PA/AP view, right wrist plain radiograph of the wrist, age 12.7 y, female.
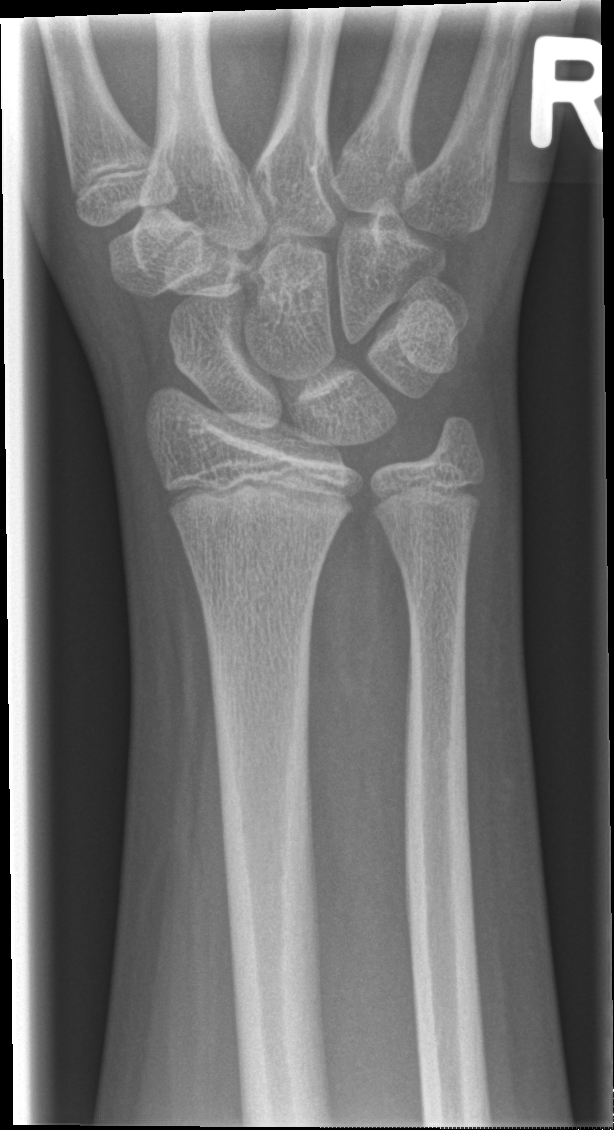

* Fx: none.